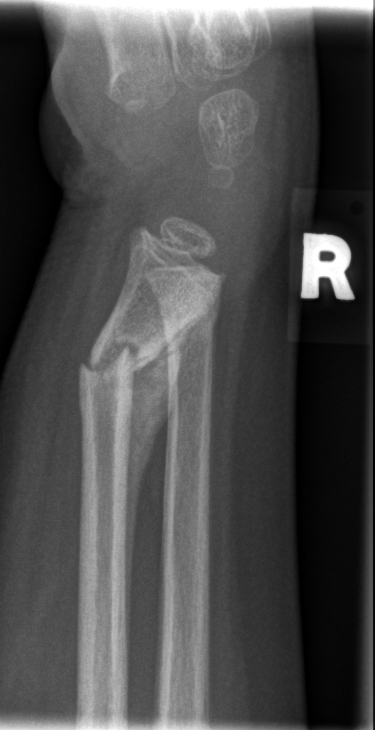

Right pediatric wrist radiograph · lat projection · male, 6.8 yo · image 54.0 mm wide:
Findings: Periosteal reaction: <122,307>-<210,658>; <208,311>-<219,637>. Fracture identified at <76,332>-<160,397>; <157,285>-<222,340>. Decreased bone density (osteopenia).